Lateral projection · right wrist plain film · age 12.3 y, female —

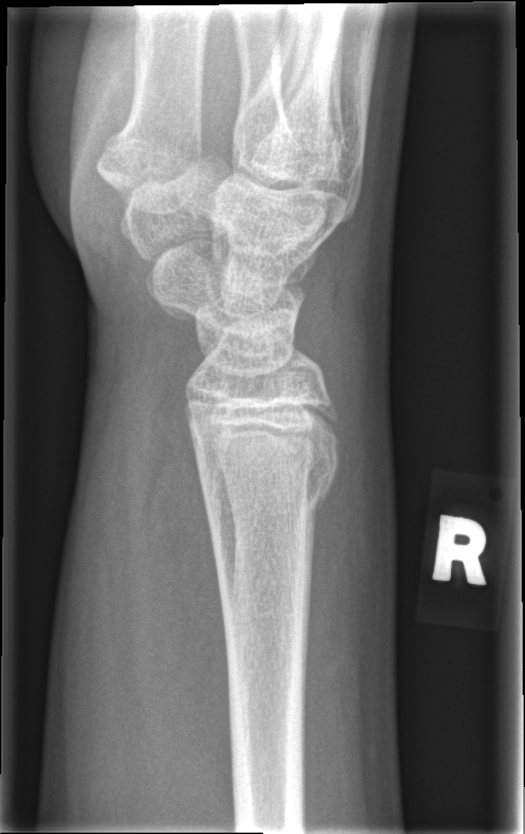
FINDINGS — One bone fracture at <194,444>-<341,525>. Pronator quadratus fat-pad sign — <140,404>-<235,821>.